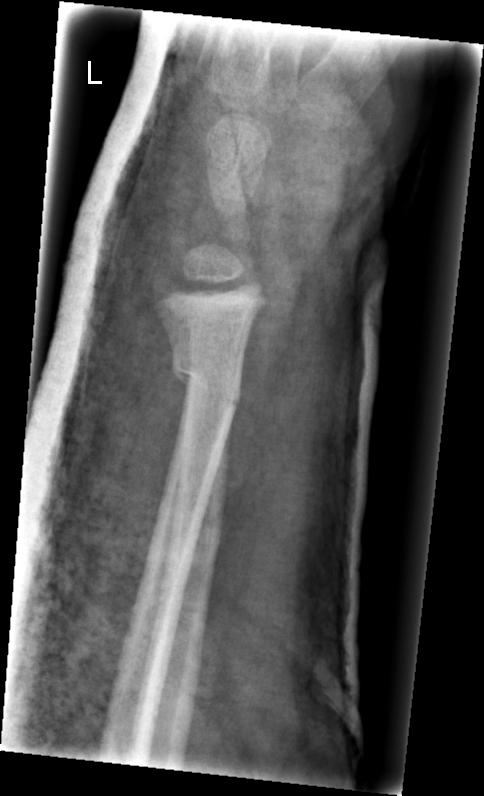

Left wrist X-ray; lateral view; pediatric patient (boy, age 4.8); follow-up; imaged through cast:
AO code 23r-M/3.1. Fx — 170 347 243 411.